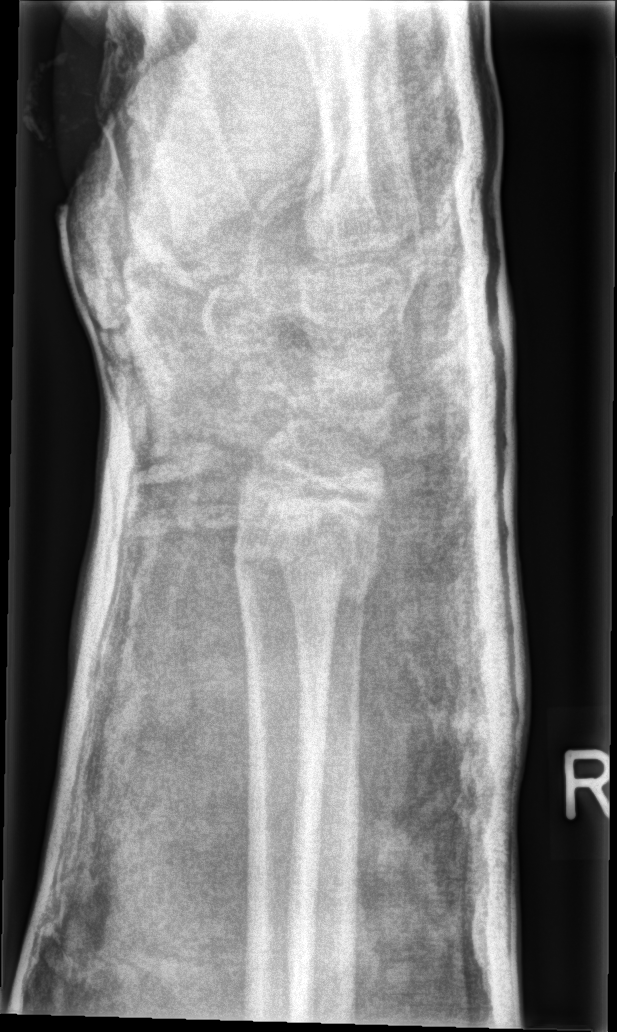

Lateral view | R wrist XR | pediatric patient (girl, age 12.1) | imaged through cast —
Findings: (boxes as x1,y1,x2,y2 (top-left / bottom-right, pixel units)) Bone fracture identified at bbox(229, 459, 389, 602).